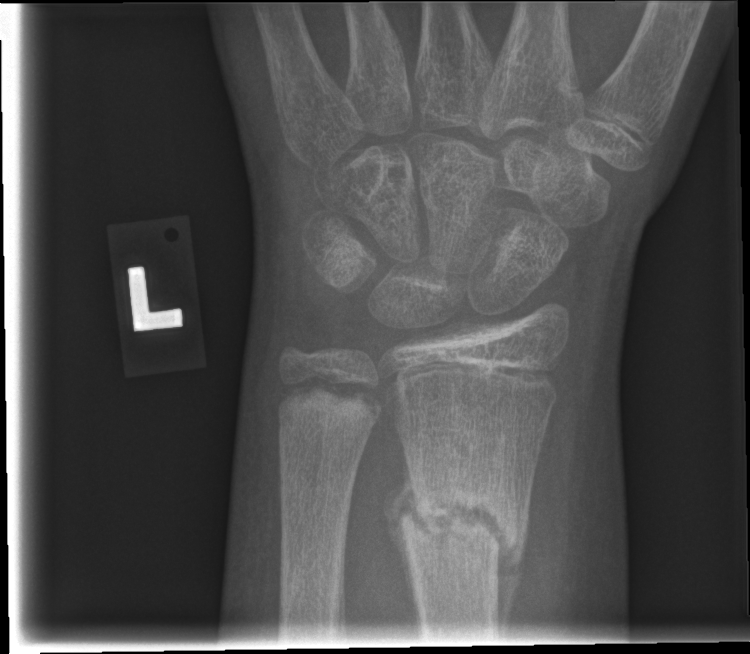 Posteroanterior · L wrist plain film · girl, 9.4 yo · follow-up study · 750 by 654 pixels
{"_coords": "pixel coordinates, top-left origin, xyxy", "ao": "23r-M3.1; 23u-E/1", "fracture": "2 @ <395,475>-<522,576>; <273,371>-<390,432>", "osteopenia": "present", "periostealreaction": "2 @ <383,443>-<434,626>, <495,487>-<530,640>"}